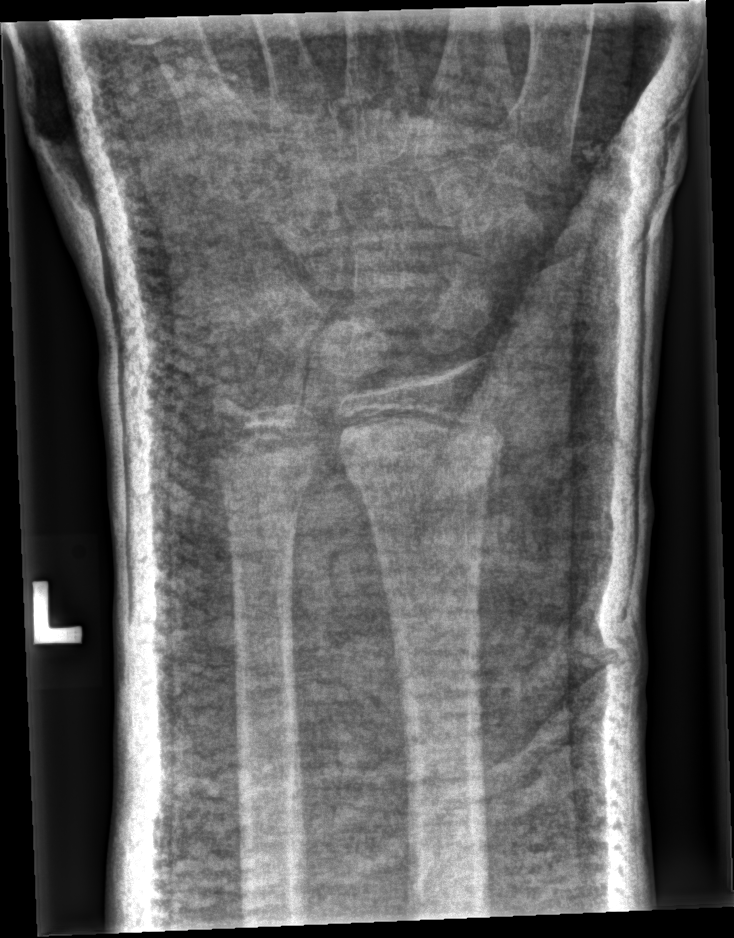
AP view, left plain radiograph of the wrist, age 11 y, boy
Bounding boxes in image-pixel xyxy. Fracture classified AO/OTA 23r-E/2.1; 23u-M/2.1. Fx identified at (left=335, top=406, right=505, bottom=517).